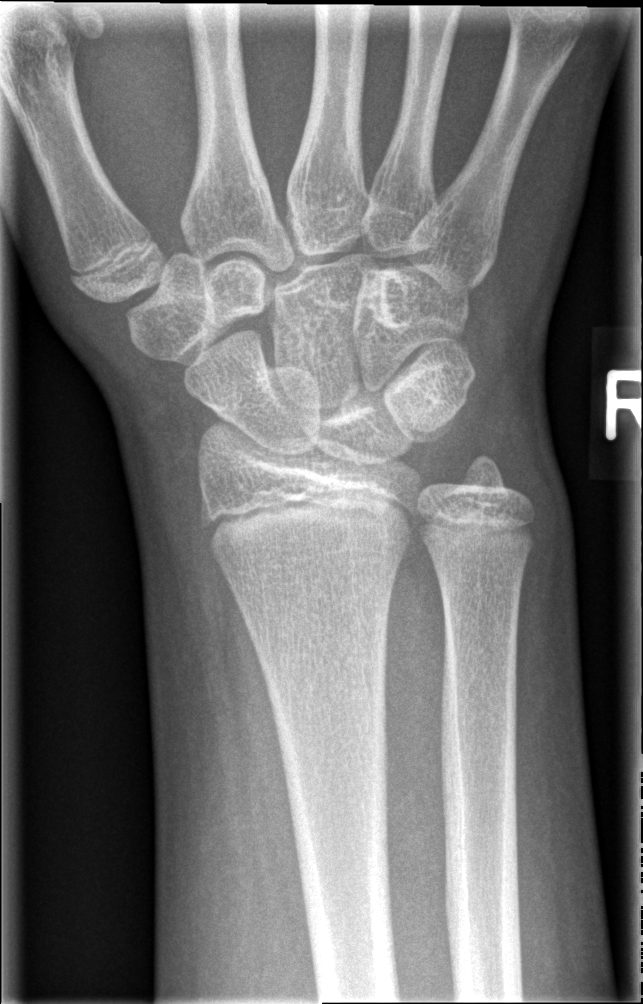

Right wrist plain radiograph of the wrist | posteroanterior | 12.1-year-old girl.
bone fracture: none labeled